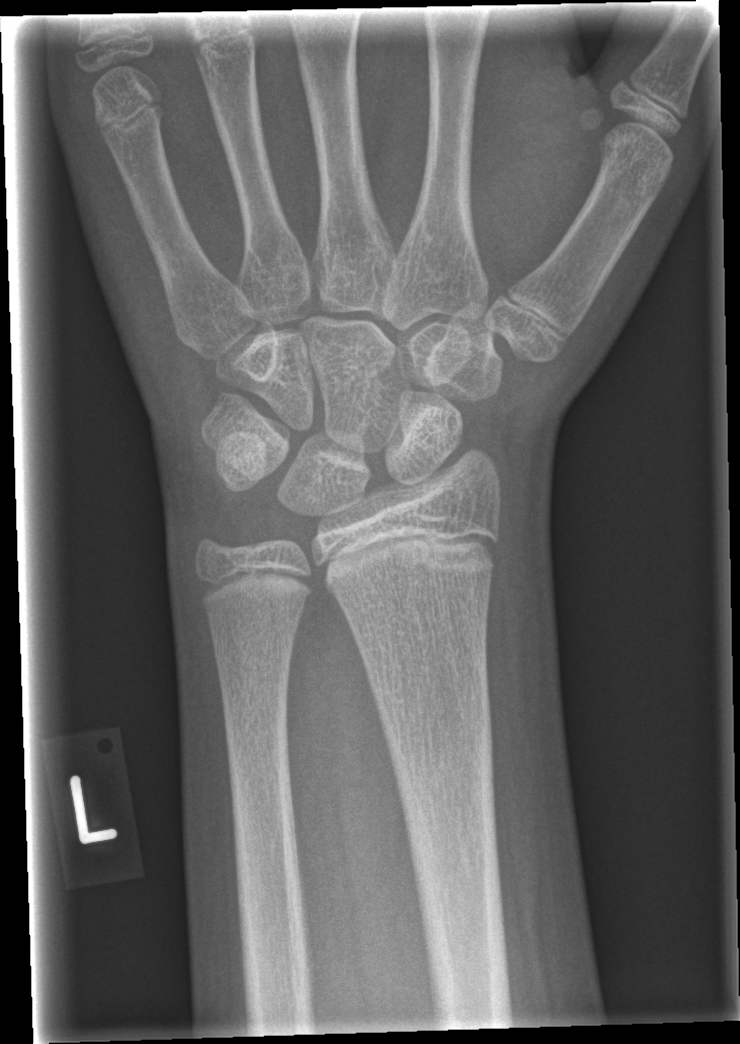

AP, L wrist radiograph, presentation radiograph, detector: Siemens.
- Fracture: none labeled.